Posteroanterior projection, right wrist radiograph, pediatric patient (male, age 5.7), follow-up study, cast present, 589 x 884 px.

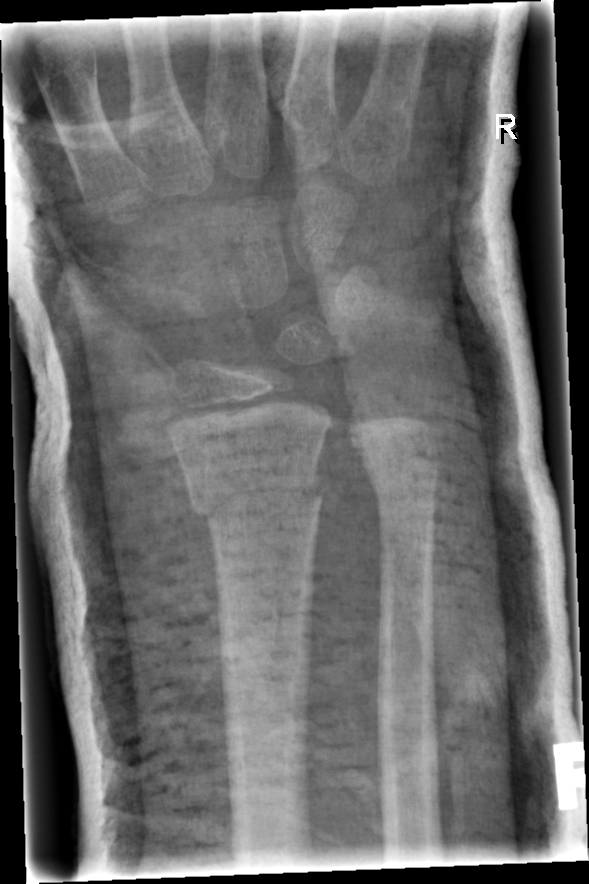 FINDINGS: Two bone fractures at (187, 462, 327, 534); (359, 430, 441, 505). AO/OTA classification: 23r-M/3.1; 23u-M/2.1.